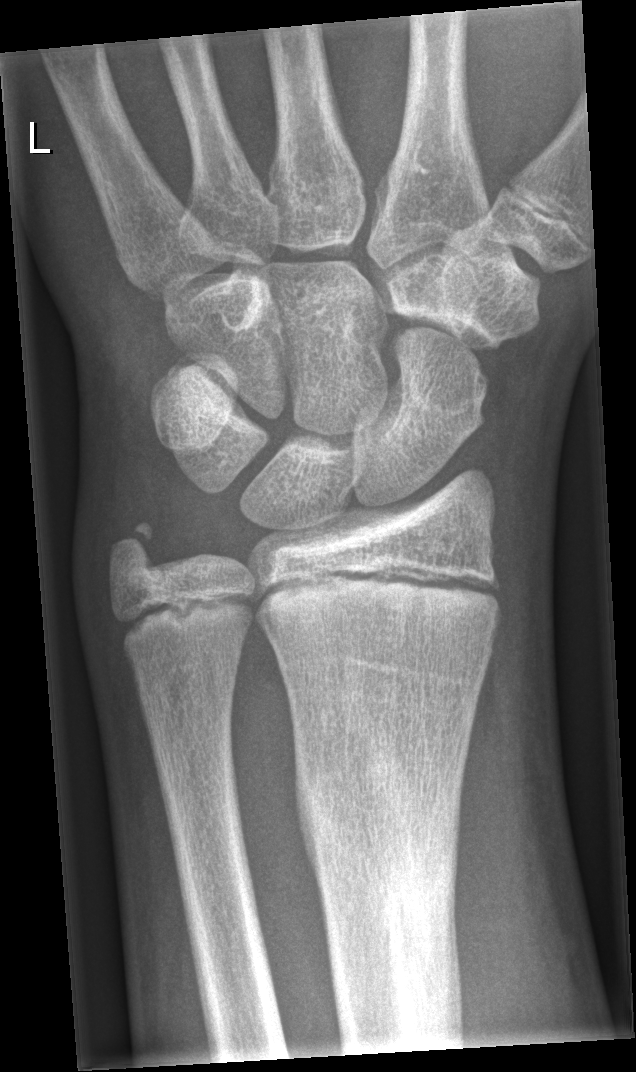 Frontal | left pediatric wrist radiograph | detector: Siemens | image 91.6 mm wide:
• Coordinates are [x1, y1, x2, y2] in image pixels.
• Two Fx at 293 722 467 1053
  103 514 167 584.